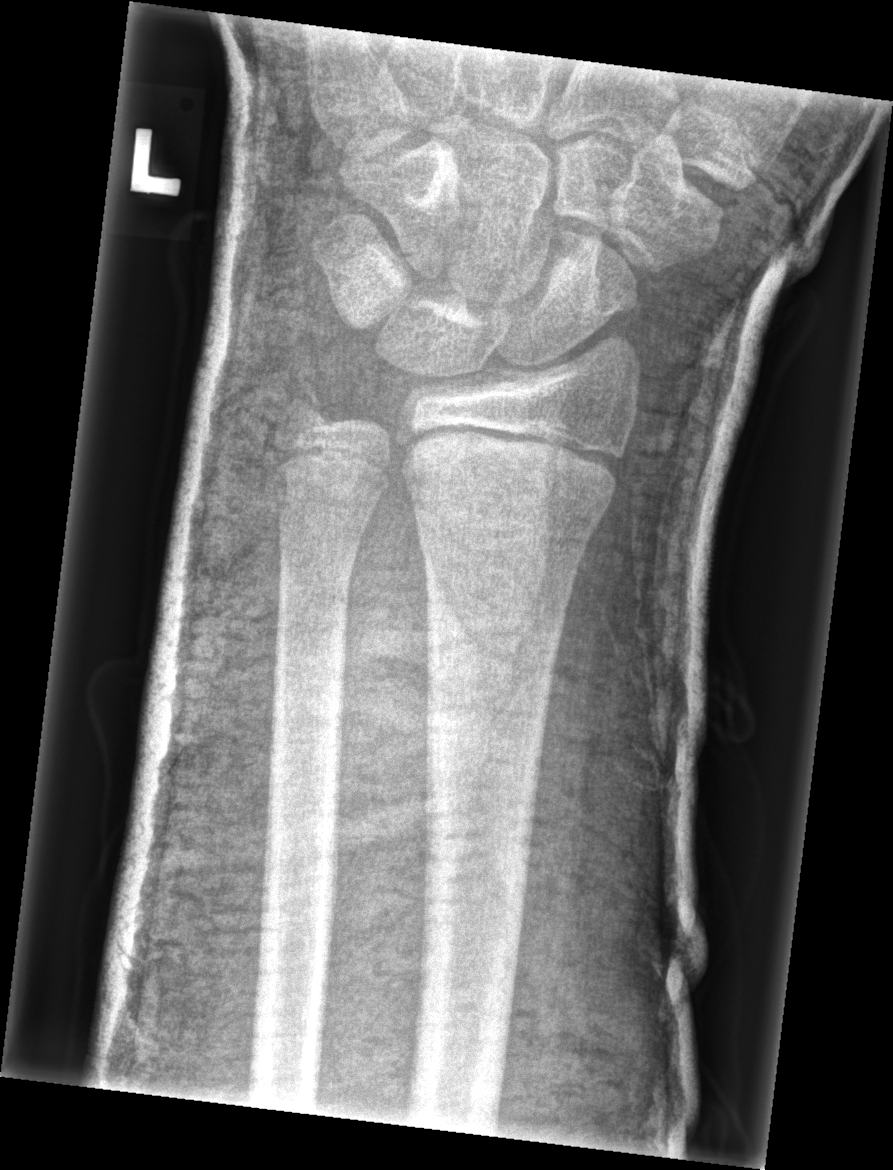
PA/AP, left wrist plain radiograph of the wrist
{"fracture": "present but not clearly seen in this view"}